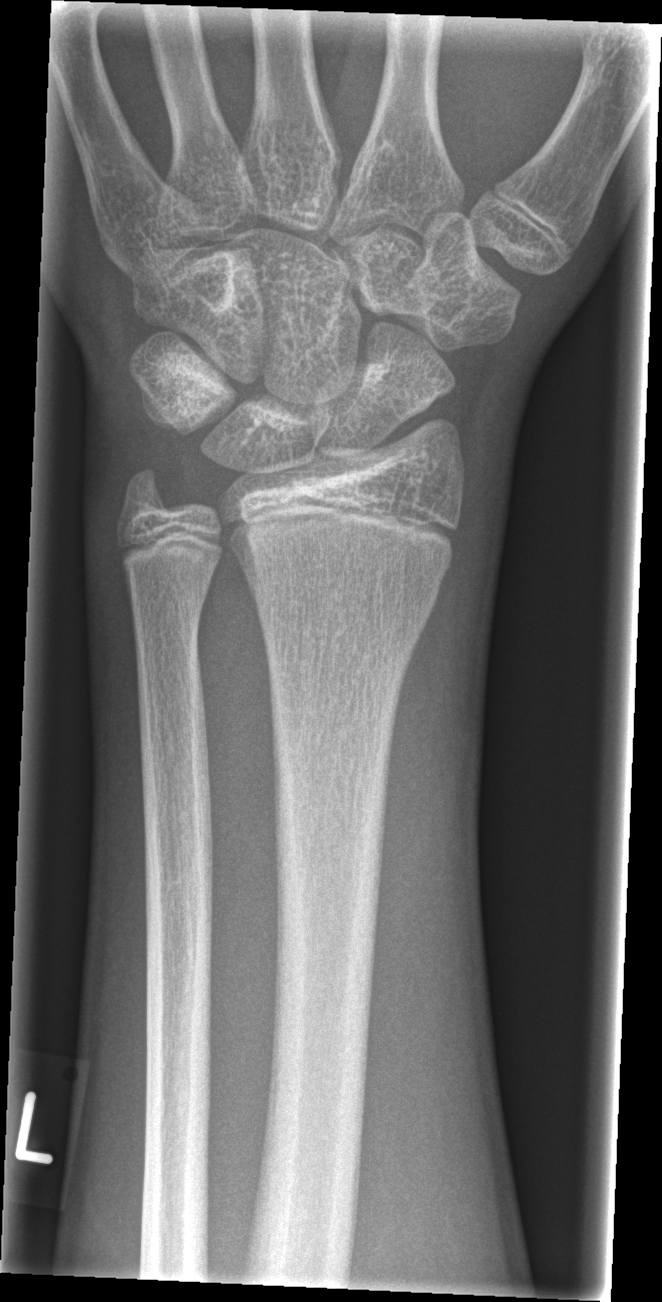

Lt wrist plain film · frontal projection · diagnosis uncertain · detector: Siemens —
FINDINGS — AO code 23r-M/3.1; 23u-E/7. Fracture: present but not clearly seen in this view.